Lateral projection; Lt wrist XR; 14y M; imaged through cast; image 91.2 mm wide — 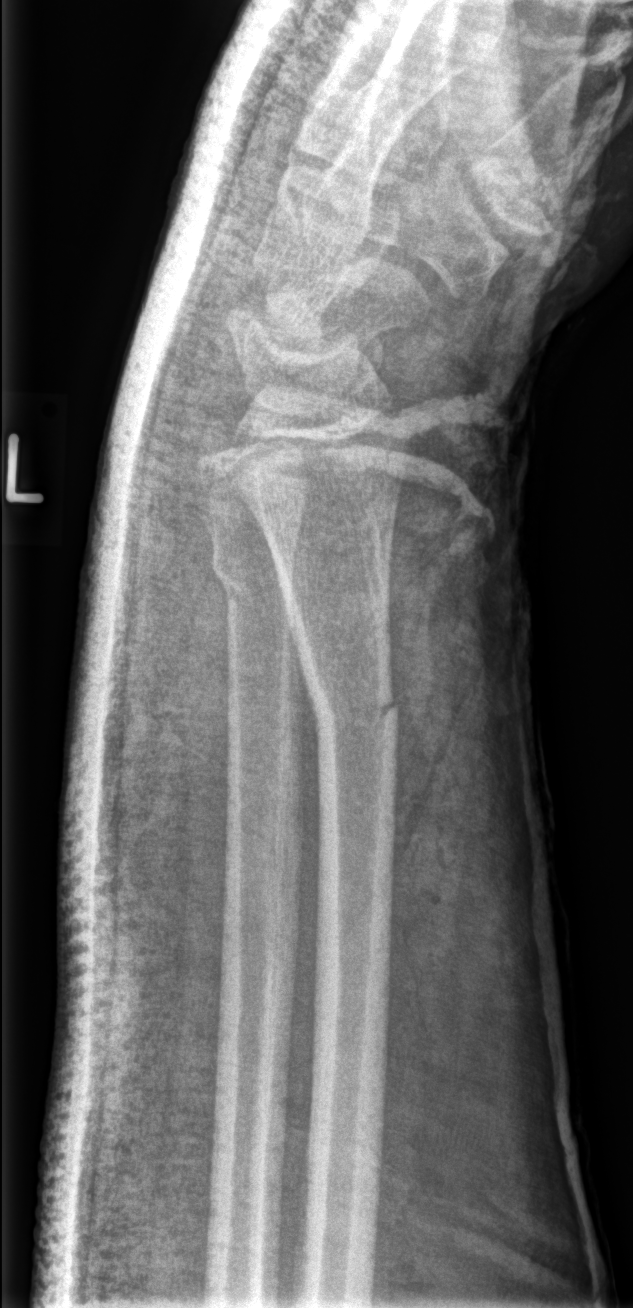 Fx = [208, 540, 297, 608]; [311, 692, 404, 745]